Right wrist XR | PA projection | pediatric patient (male, age 10.7) | follow-up. 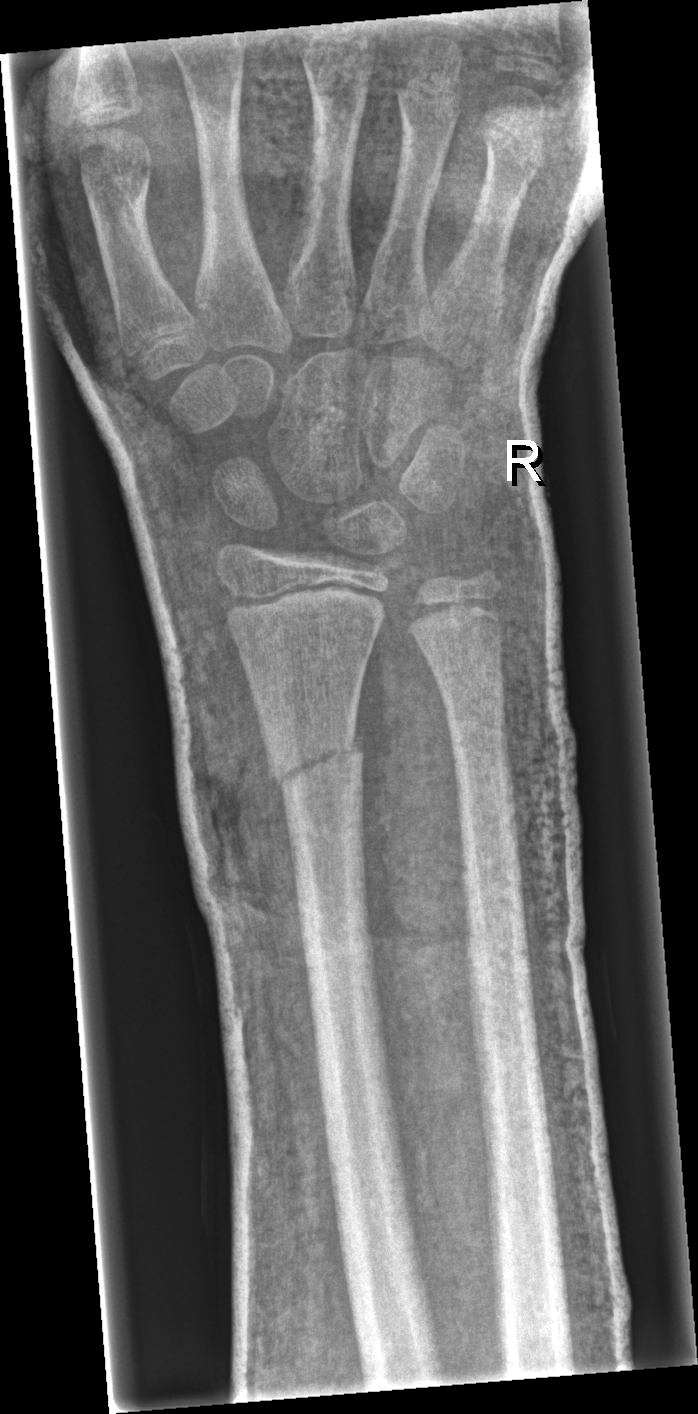 (coordinates are [x1, y1, x2, y2] in image pixels)
AO classification: 23-M/3.1; 23u-E/7
Fracture: bbox(265, 731, 368, 802)